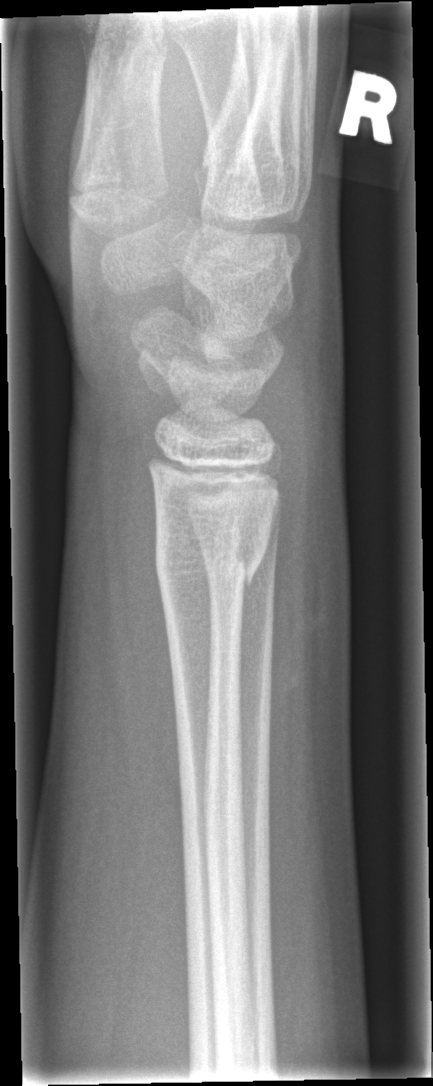 Lat, right pediatric wrist radiograph, acquired on Siemens
Pixel coordinates, top-left origin, xyxy. Bone fracture — (151, 514, 274, 592).